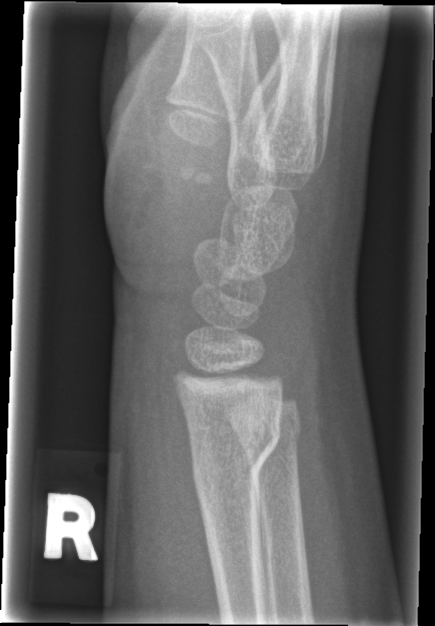 Lat projection · right wrist radiograph · 4.8-year-old girl · 435x626 —
(boxes as x1,y1,x2,y2 (top-left / bottom-right, pixel units))
Q: Fracture present?
A: Fractures — 182,406,285,494; 235,407,305,460